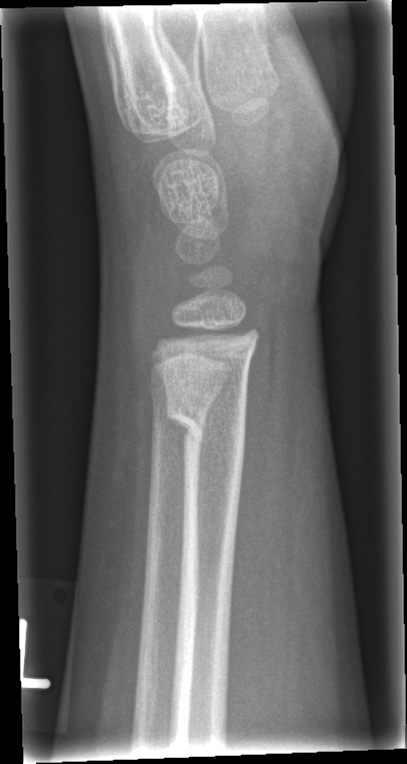
Lateral; left wrist plain film; Siemens —
FINDINGS — (pixel coordinates, top-left origin, xyxy) Fx — [163, 396, 250, 466].